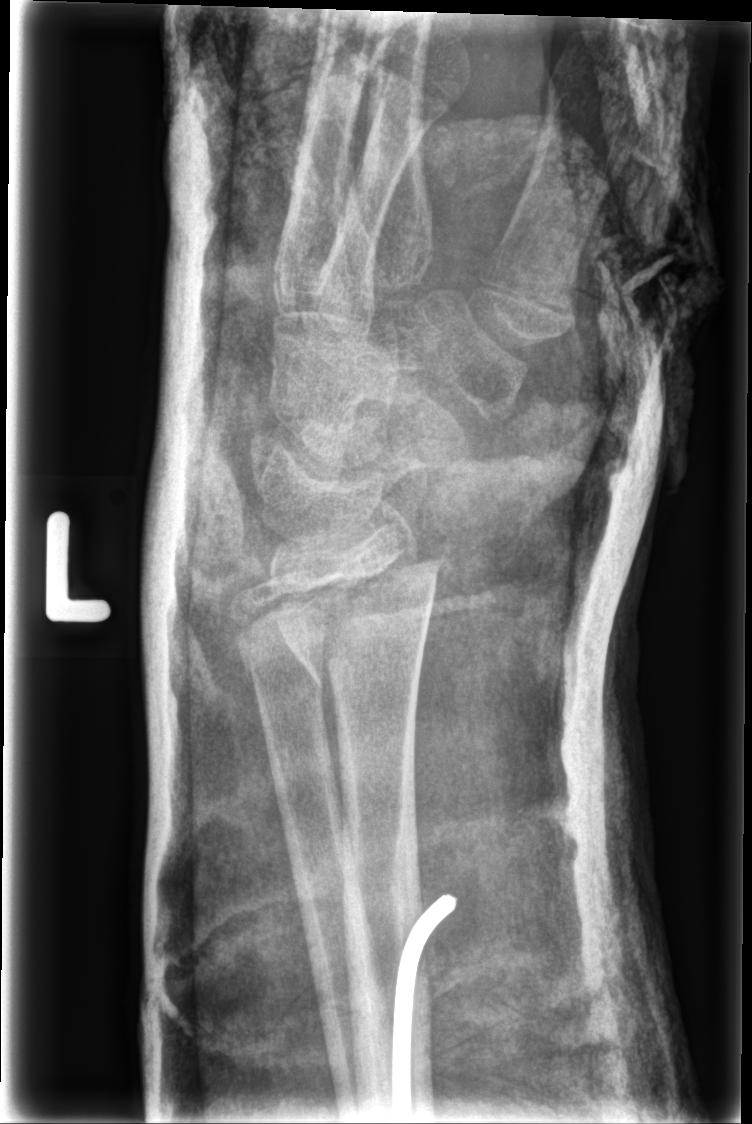
Left wrist X-ray, lateral projection, image size 752x1124
FINDINGS — Fx — bbox(271, 542, 449, 698); bbox(235, 618, 328, 684). Metallic hardware identified at bbox(390, 886, 460, 1121).